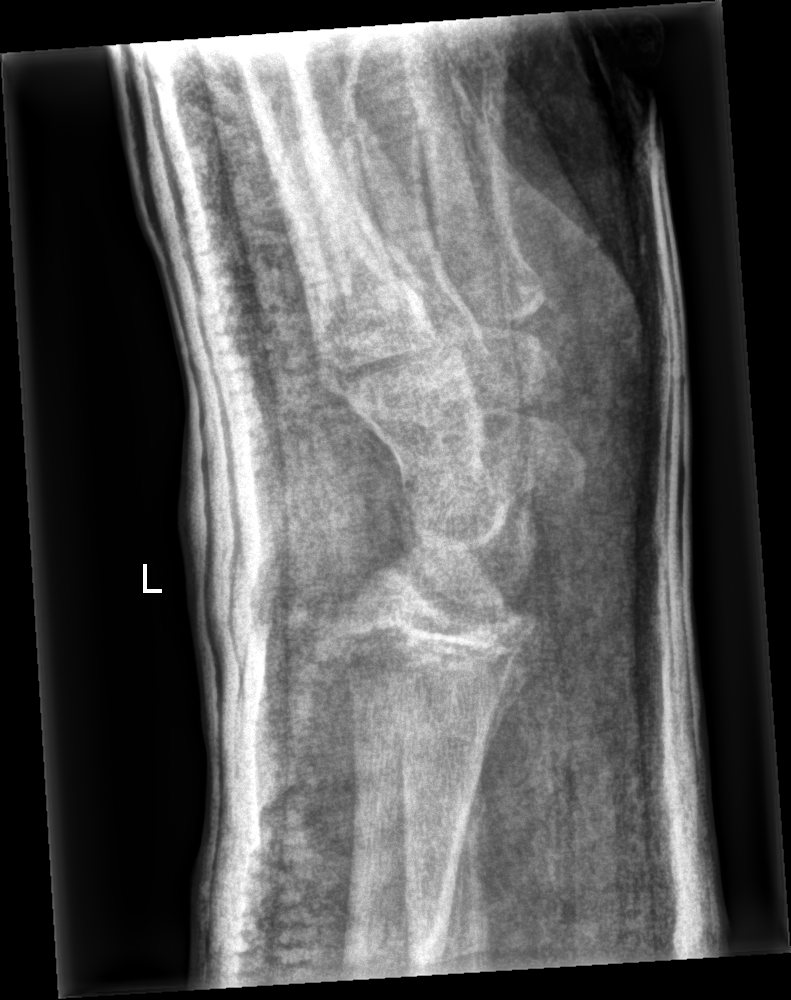
Lateral projection; left wrist radiograph; age 14.5 y, boy; subsequent exam
(pixel coordinates, top-left origin, xyxy)
Fx: 1 @ <397,788>-<489,859>